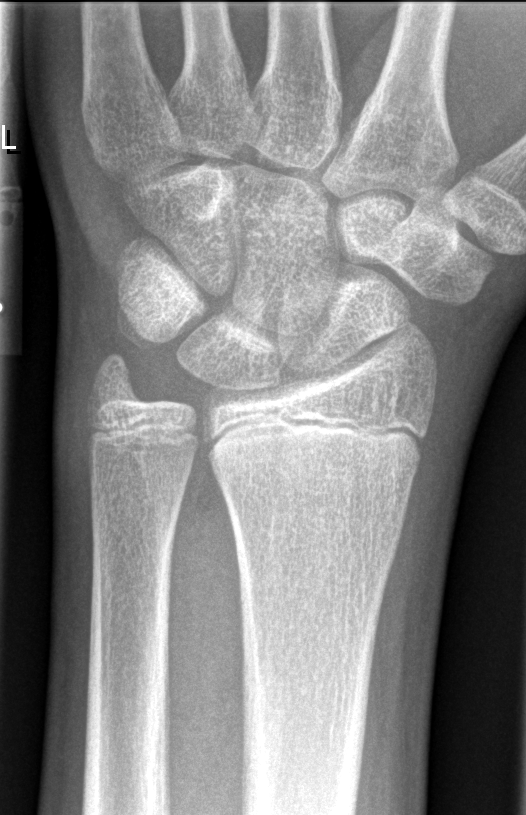
Left wrist radiograph; posteroanterior view; 16.2-year-old male.
Fx: present but not clearly seen in this view.